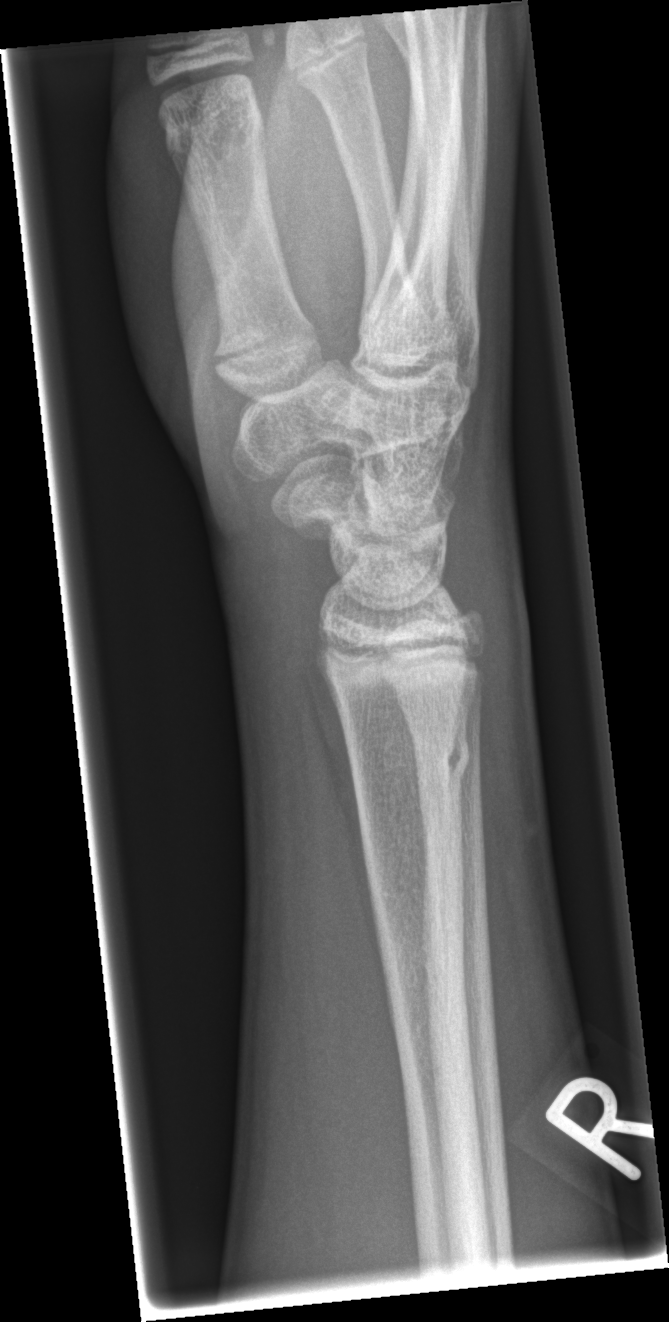
Lateral view; right wrist X-ray; presentation radiograph; 669 by 1322 pixels —
Q: Is there a fracture?
A: One Fx at <341,725>-<473,798>